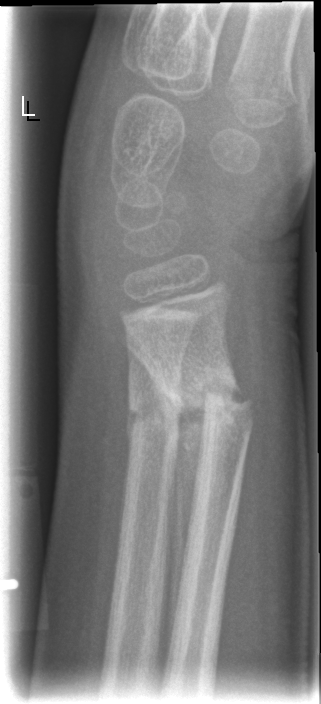 Left wrist radiograph, lat view, 6.6y M.
- Periosteal new bone identified at (142, 360, 208, 668).
- Fracture classified AO/OTA 23-M/3.1.
- Bone fracture: (152, 357, 258, 447), (122, 389, 186, 447).